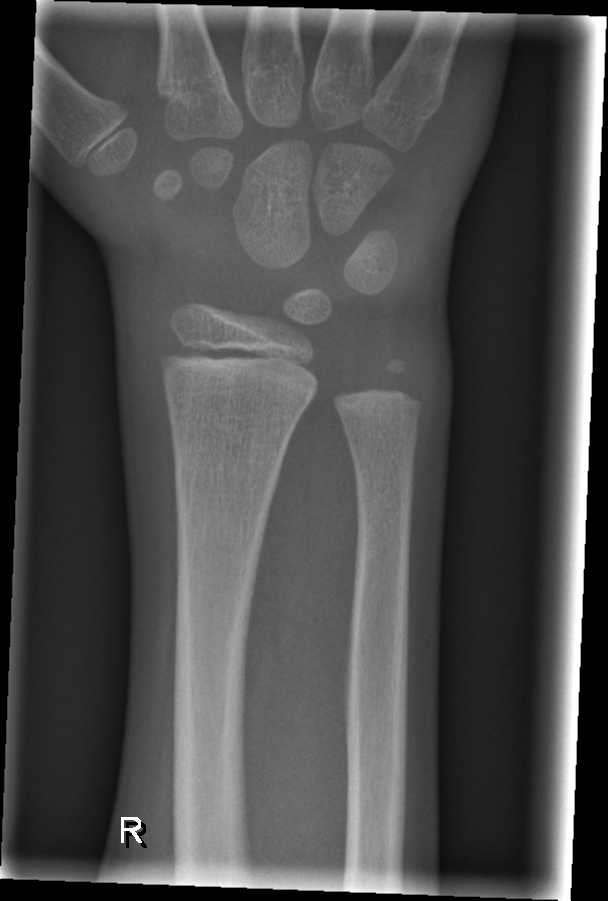

Right wrist X-ray · posteroanterior view · 8.8y M:
bone fracture: 170 445 283 513